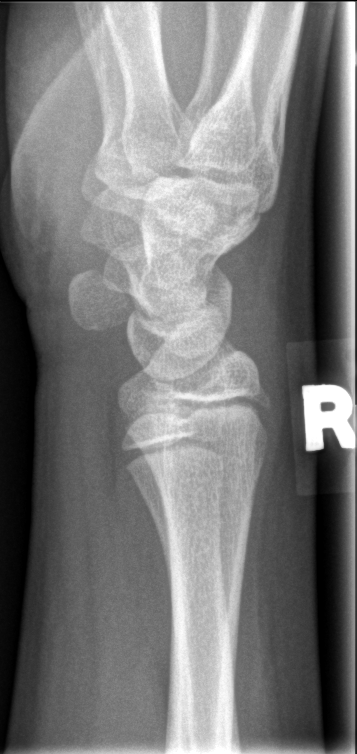
Lat; right wrist pediatric wrist radiograph; presentation radiograph; 357 x 754 px
No fracture bounding box.